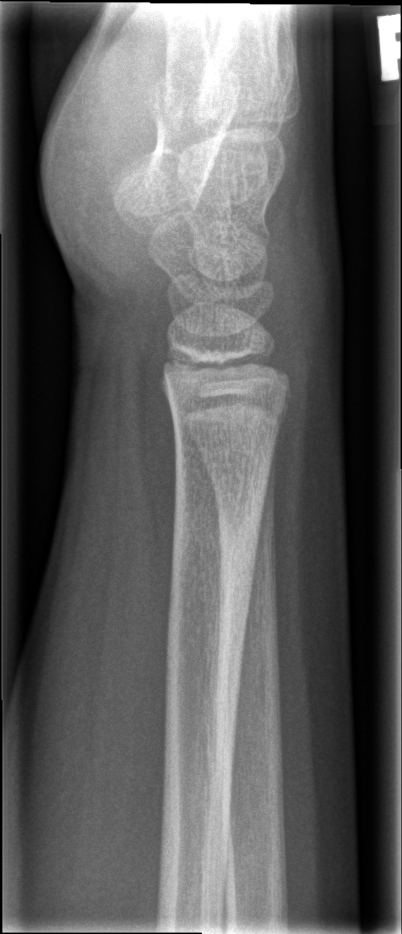

Right wrist pediatric wrist radiograph | lat projection | subsequent exam —
* Pixel coordinates, top-left origin, xyxy.
* Fx: (left=165, top=493, right=268, bottom=604).